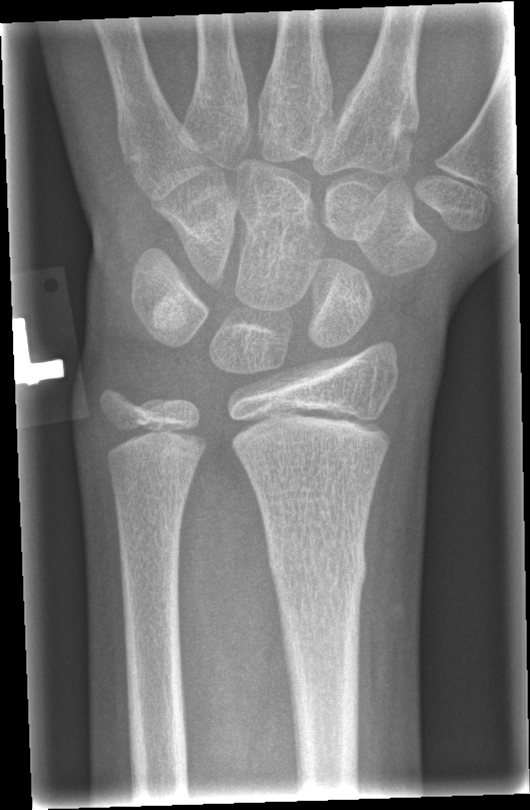
Frontal, left wrist X-ray, 11.2-year-old boy
Coordinates are [x1, y1, x2, y2] in image pixels.
Fx identified at <266,540>-<369,588>.
AO code 23r-M/2.1.